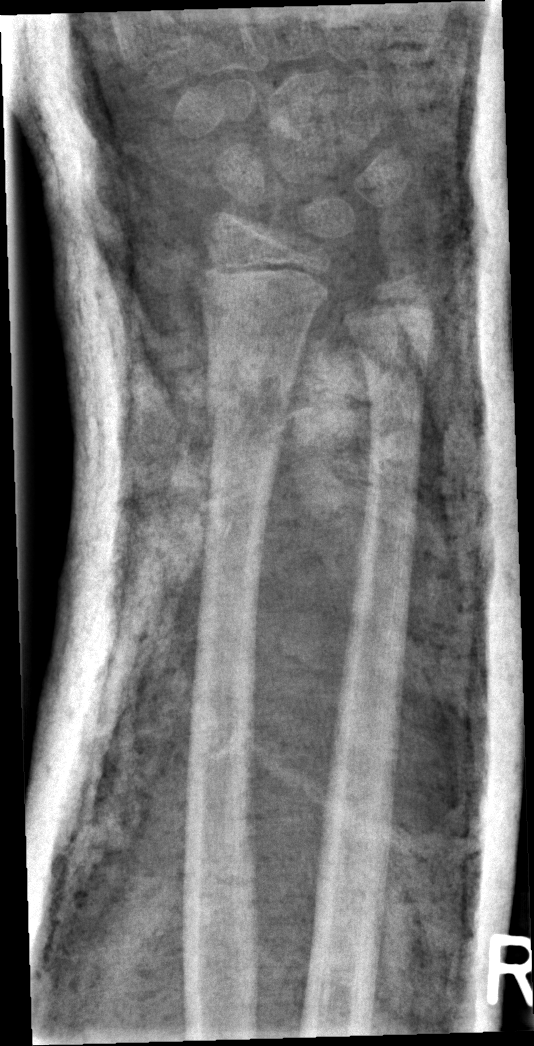

Frontal projection · right wrist X-ray · 6.2-year-old female · follow-up · cast in situ —
FINDINGS — (boxes as x1,y1,x2,y2 (top-left / bottom-right, pixel units)) Fx — bbox(198, 377, 297, 440).